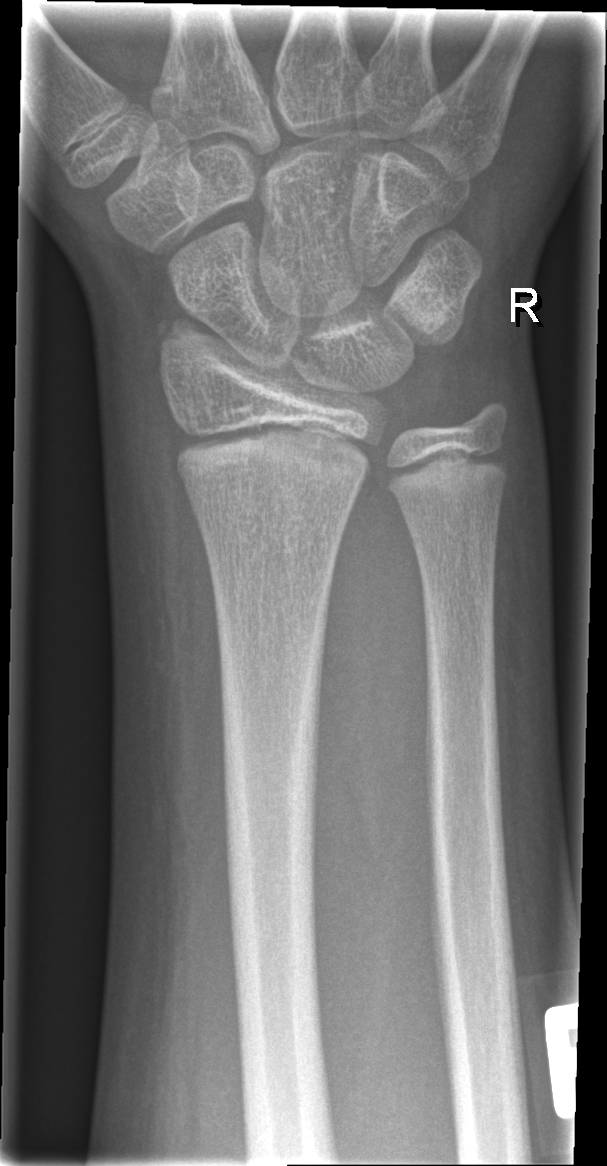

AP projection · right wrist plain film · Siemens · 607x1166
Boxes as x1,y1,x2,y2 (top-left / bottom-right, pixel units).
AO/OTA classification: 23r-E/1.
One fracture at (166, 411, 377, 489).